Left wrist X-ray, AP, 10-year-old boy, cast in situ —

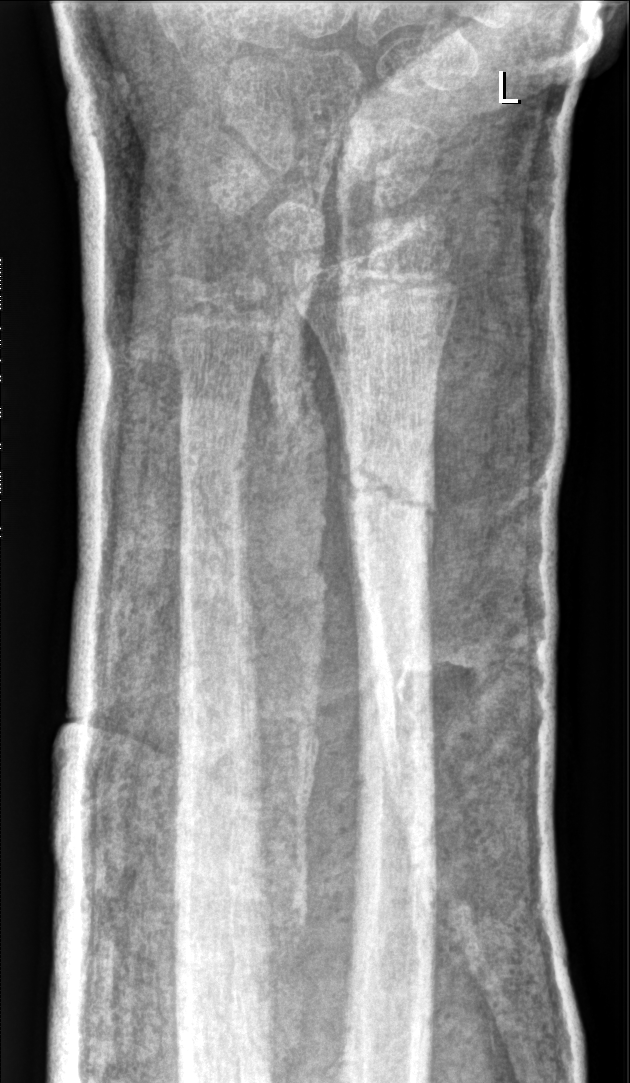
* Coordinates are [x1, y1, x2, y2] in image pixels.
* Fracture classified AO/OTA 23r-M/3.1; 23u-M/2.1.
* One Fx at 339 444 441 552.